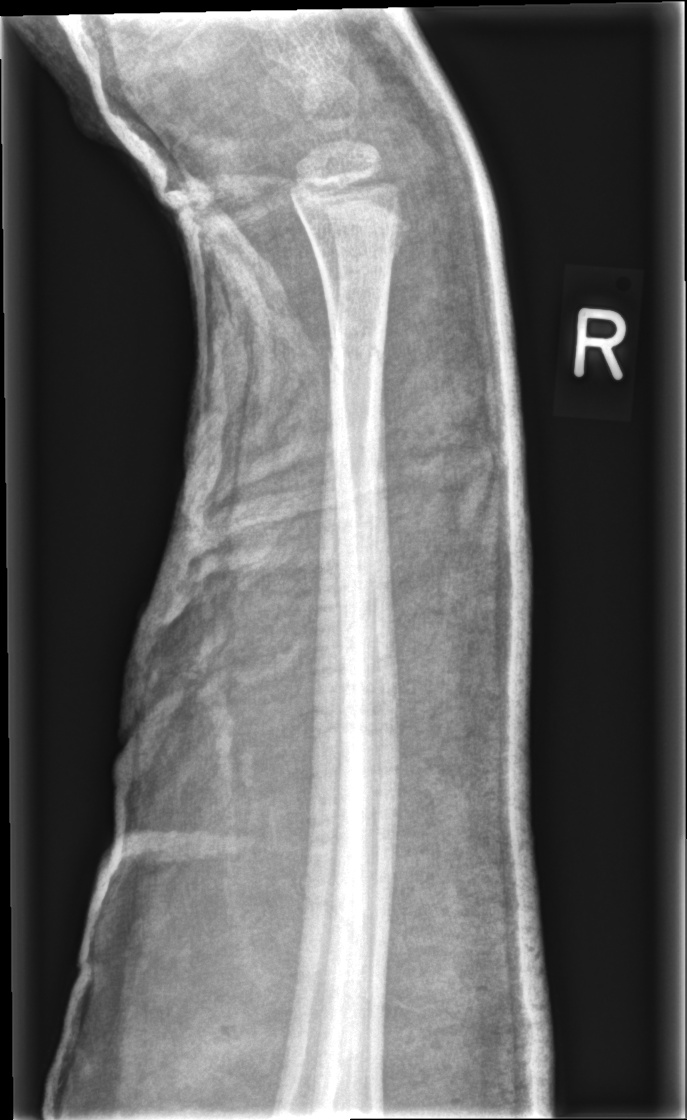 R wrist XR | lateral | girl, 7.8 yo | follow-up | cast in situ | image width 98.9 mm
• Fracture — 319 320 394 387.